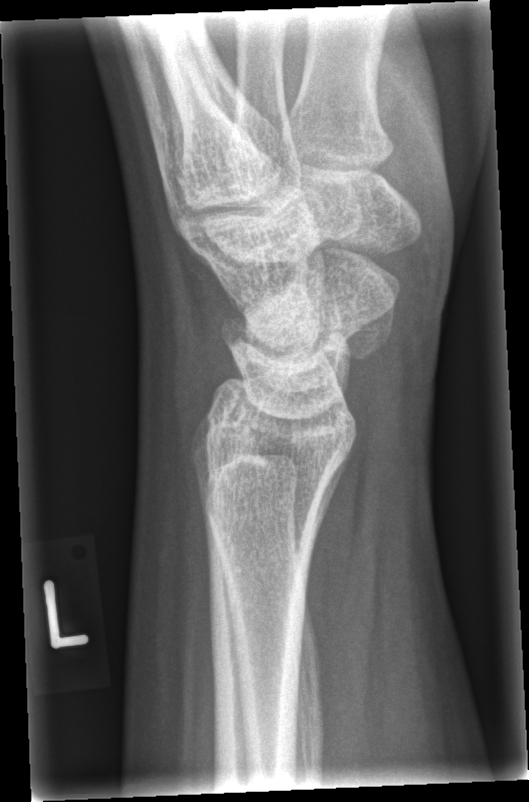
Lat projection, left pediatric wrist radiograph.
{"fracture": "none labeled"}